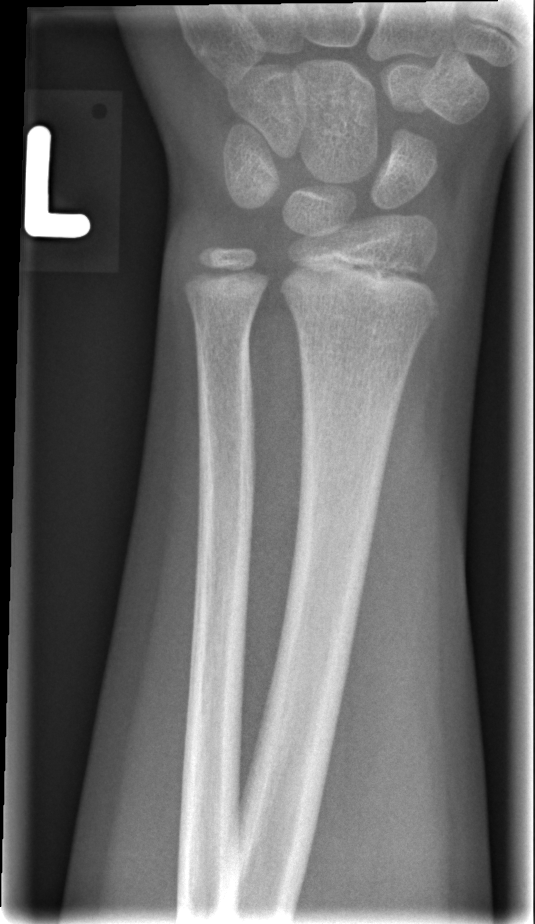 Obl · left wrist X-ray · 8.8y F:
Q: Fracture present?
A: Fx: none